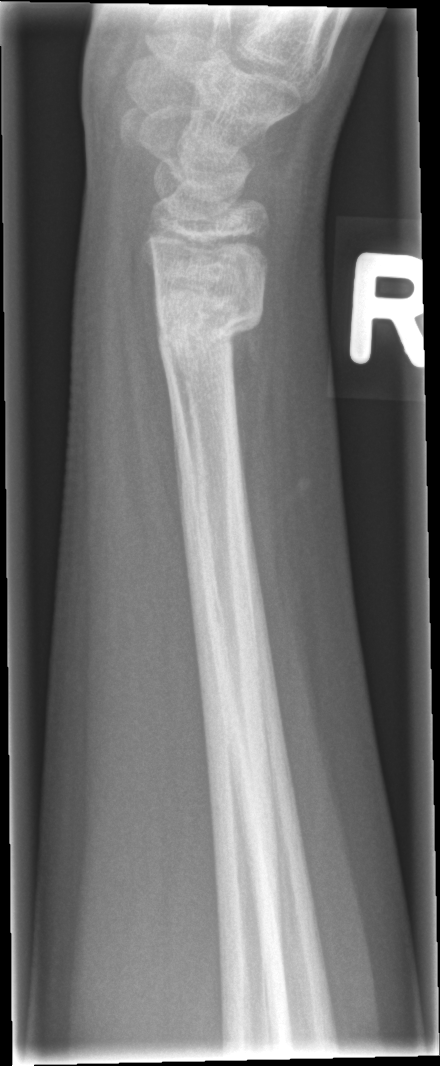 Lat | right wrist pediatric wrist radiograph | acquired on Siemens —
Fx identified at 153,291,268,362. AO/OTA classification: 23r-M/3.1; 23u-E/2.1.